Lt pediatric wrist radiograph; PA/AP view; 7.4y F; detector: Siemens; image 83.5 mm wide.

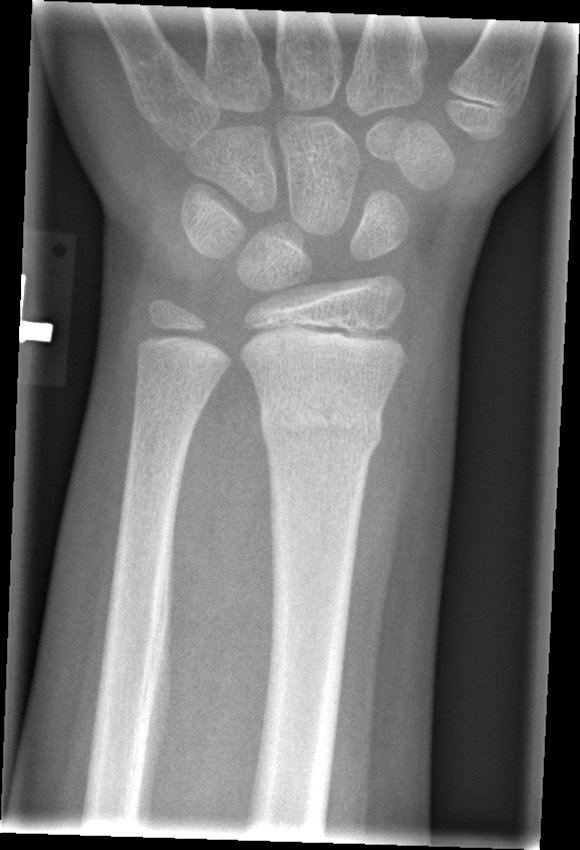

Fracture — <256,388>-<387,458>.